Lateral; right wrist plain film; age 13 y, boy; initial study; 559x1286

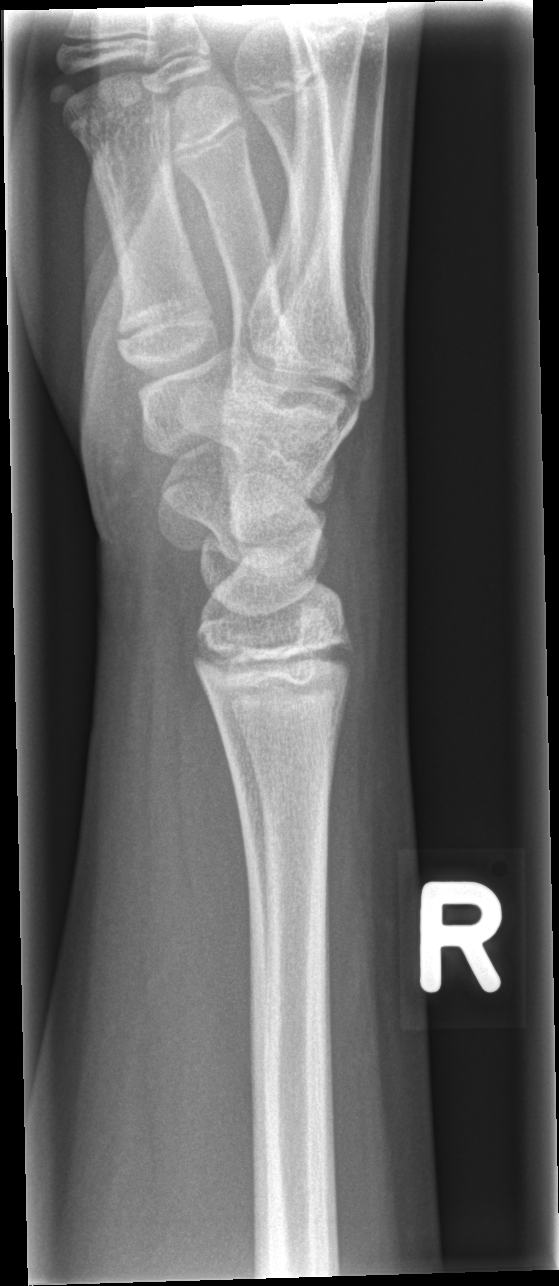

Fracture: none labeled